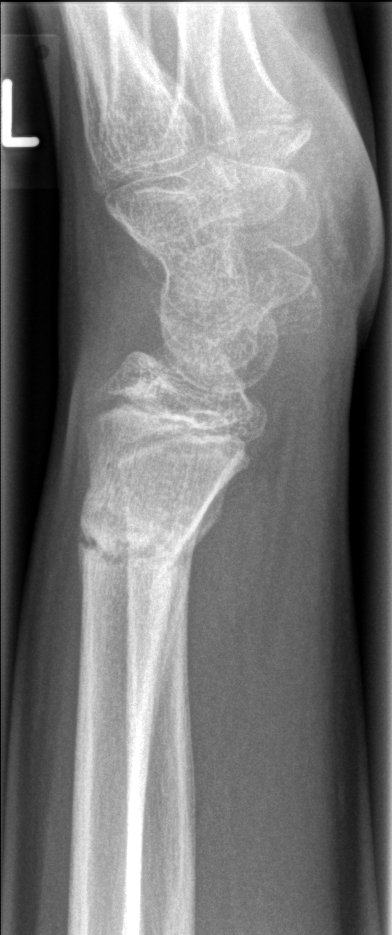 Lat · left wrist plain radiograph of the wrist · acquired on Siemens —
Boxes as x1,y1,x2,y2 (top-left / bottom-right, pixel units).
Periosteal reaction — 156 486 226 729.
Fx identified at 71 474 198 580.
Osteopenic.
AO/OTA classification: 23r-M/3.1; 23u-E/7.